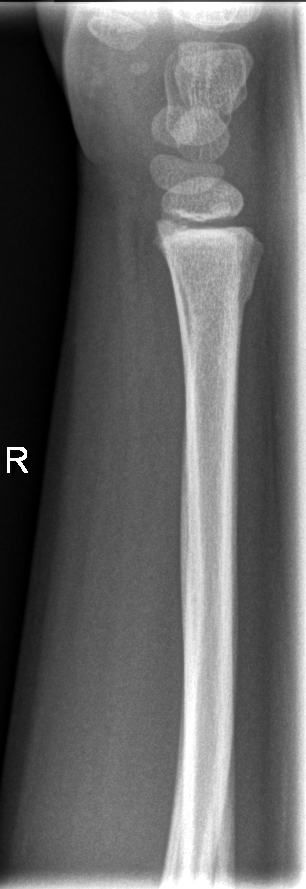
Lat view, R wrist plain film, image width 44.1 mm, 306 x 889 px
Findings: (pixel coordinates, top-left origin, xyxy) Fx — [x1=169, y1=270, x2=258, y2=318].